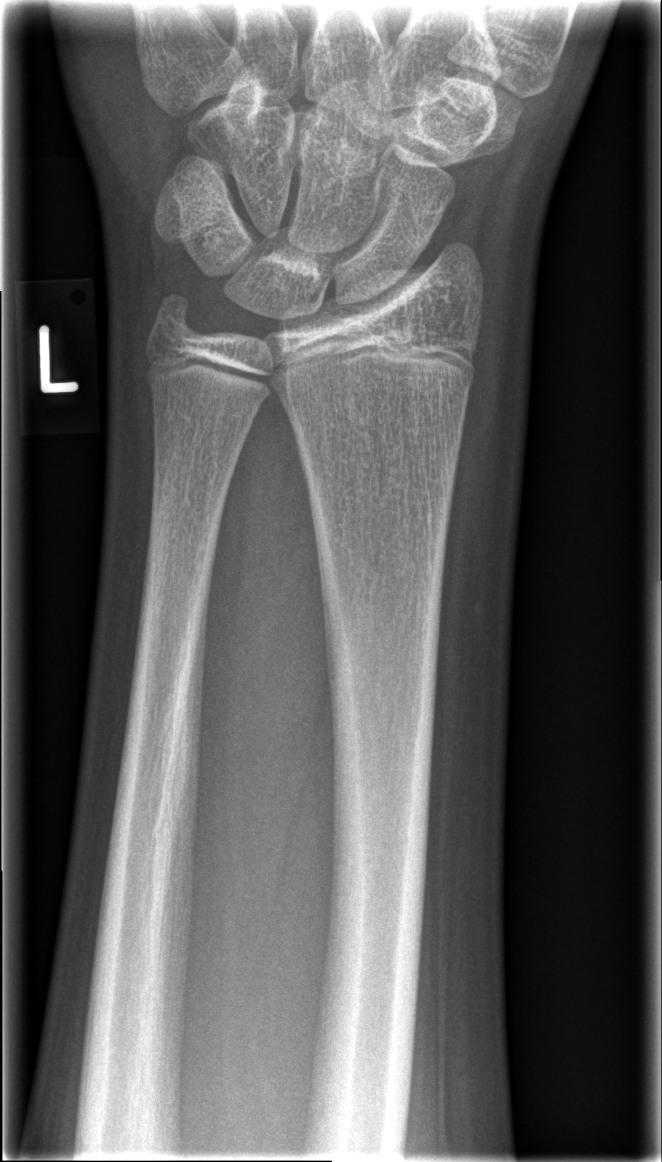
AP · Lt wrist plain film · boy, 15.1 yo:
Findings: Fx: none.